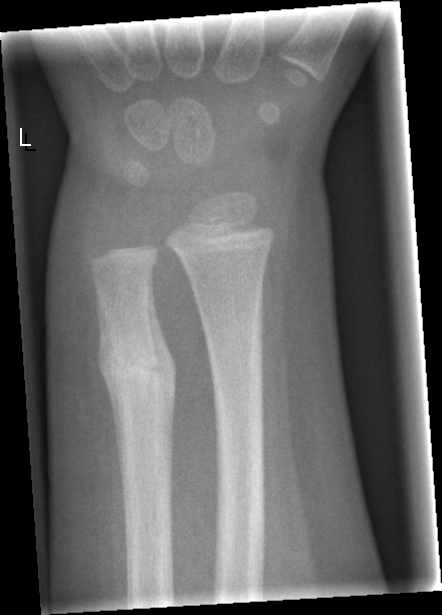 Frontal projection | left wrist radiograph | follow-up.
Two periosteal new bone at <99,295>-<126,471>, <148,281>-<177,416>.
Fracture classified AO/OTA 23u-M/2.1.
Fx: <103,341>-<177,392>.